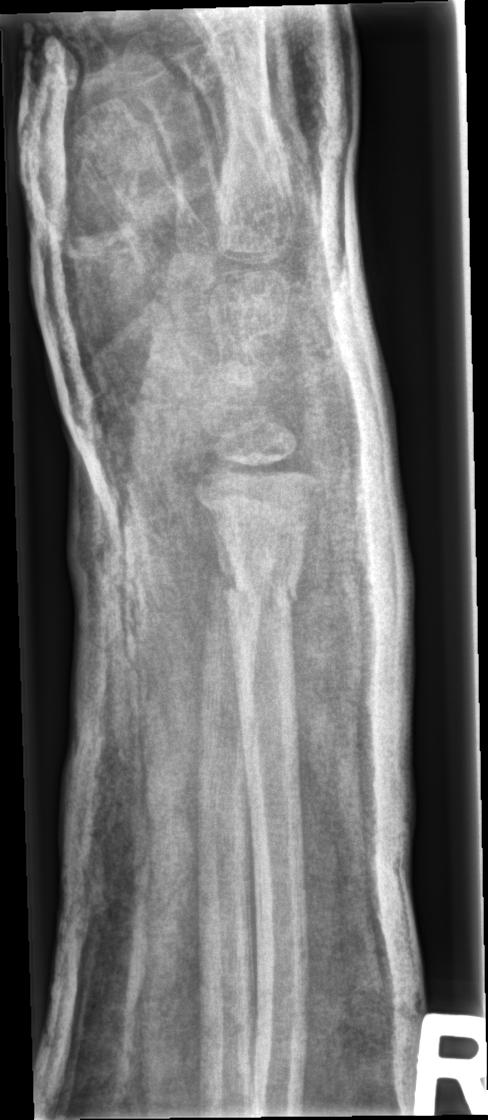
R wrist X-ray · lateral view · imaged through cast · detector: Siemens · image 70.3 mm wide —
Findings: AO code 23r-M/3.1; 23u-M/2.1. Bone fracture identified at bbox(223, 569, 304, 627); bbox(205, 563, 270, 620).